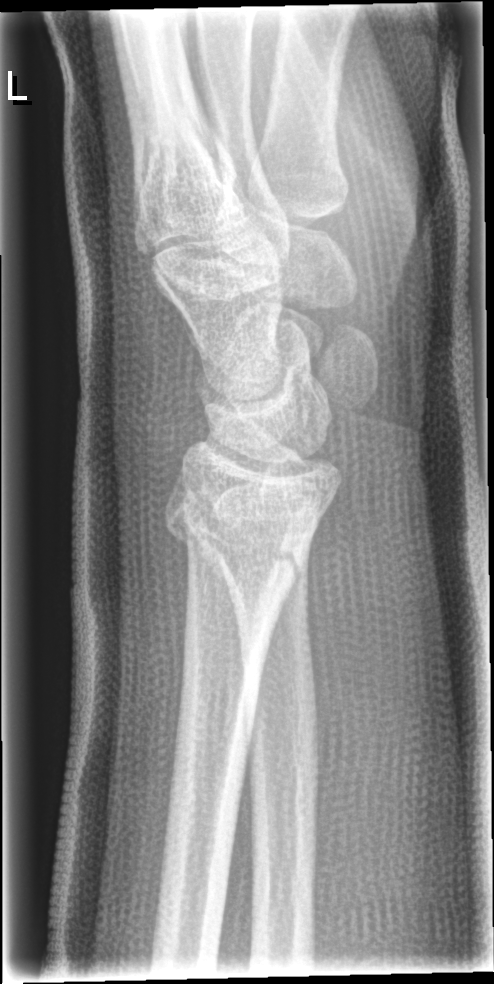
Lt wrist X-ray, lateral view, age 17.3 y, girl, follow-up
(boxes as x1,y1,x2,y2 (top-left / bottom-right, pixel units))
Fracture: 1 @ 162,505,310,588
AO code: 23r-M/3.1